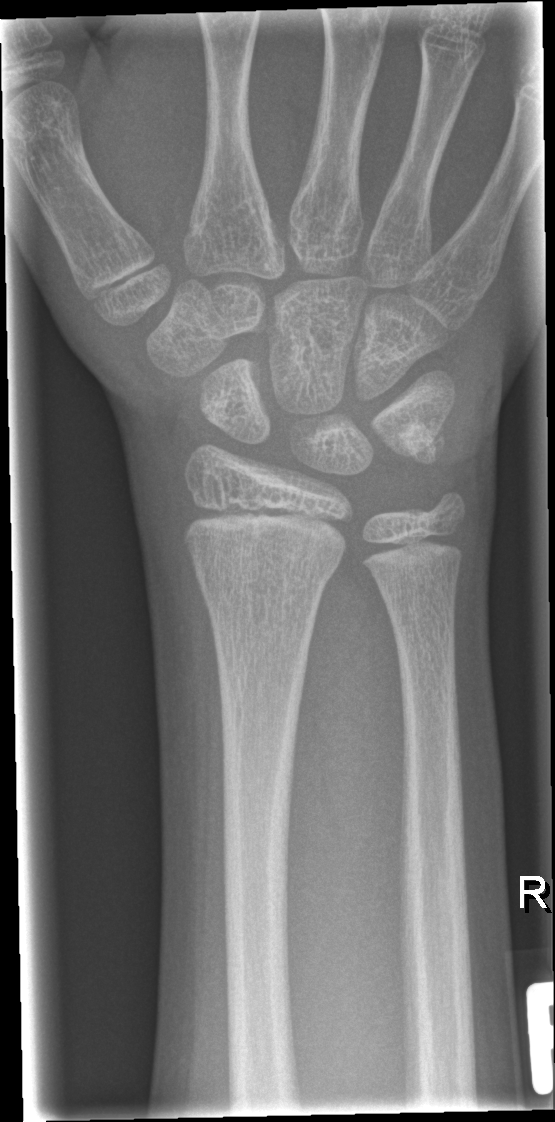
Frontal · right wrist radiograph · age 11.2 y, male.
(boxes as x1,y1,x2,y2 (top-left / bottom-right, pixel units))
Q: Fracture present?
A: Fracture identified at 189 550 340 603
Q: AO code?
A: Fracture classified AO/OTA 23r-M/2.1